PA/AP projection · right wrist radiograph · male, 14.6 yo · imaged through cast —
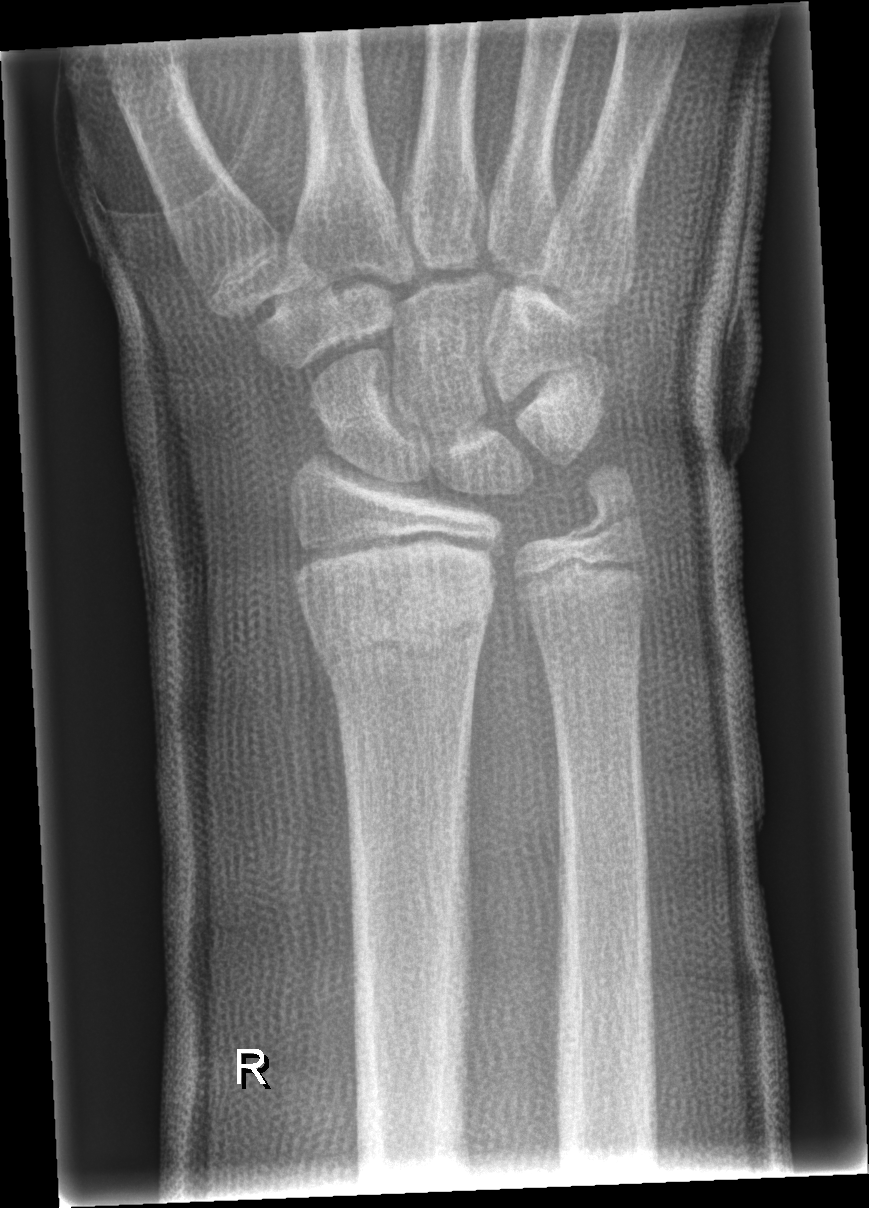 AO code: 23r-M/3.1; 23u-E/7
Fx: 2 @ (left=319, top=596, right=492, bottom=676); (left=551, top=457, right=643, bottom=546)